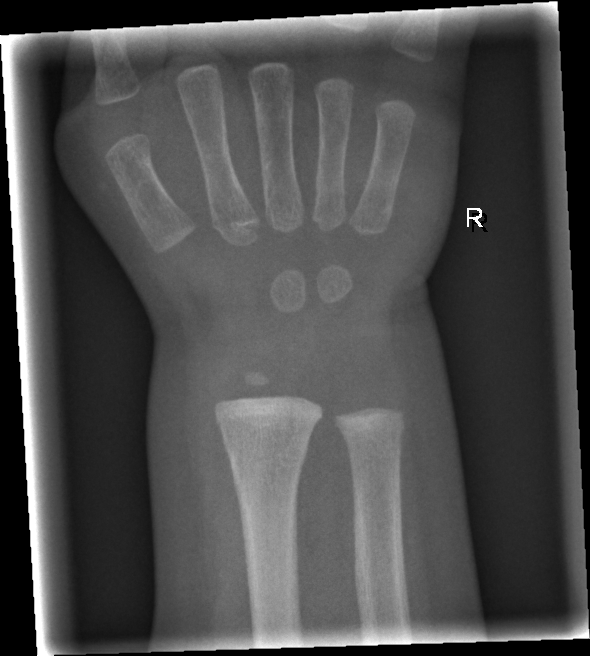
Rt wrist plain film, AP, 1.3-year-old male, initial study —
- Fracture classified AO/OTA 23r-M/2.1.
- One fracture at [x1=224, y1=437, x2=310, y2=484].